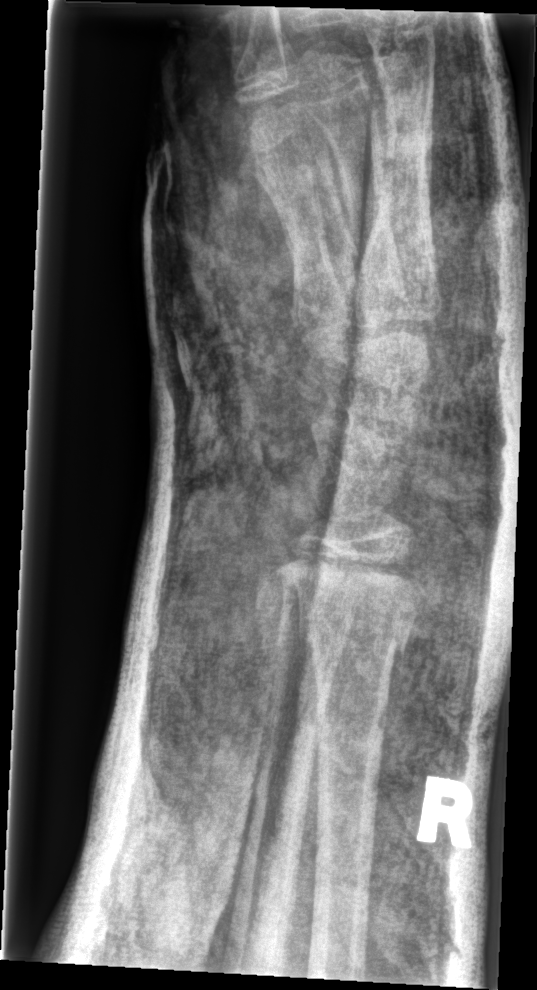
Lateral projection | right wrist X-ray | follow-up study:
* Bone fracture: [x1=291, y1=590, x2=419, y2=676].